Rt pediatric wrist radiograph | PA/AP view | 477x746
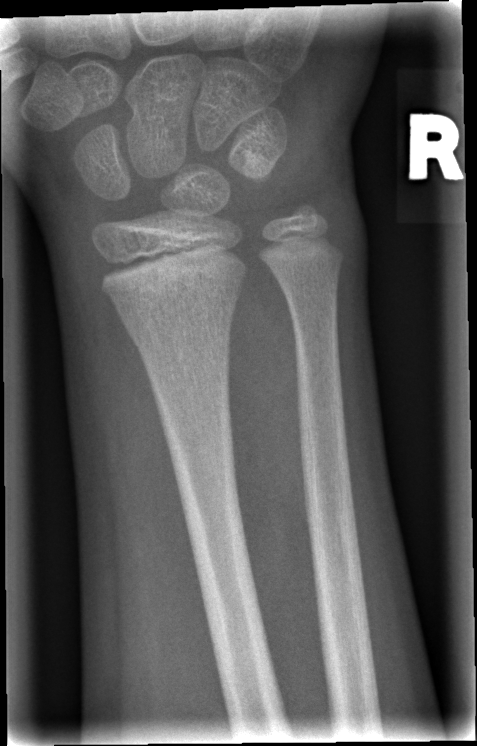 Q: Is there a fracture?
A: Fx present but not clearly seen in this view